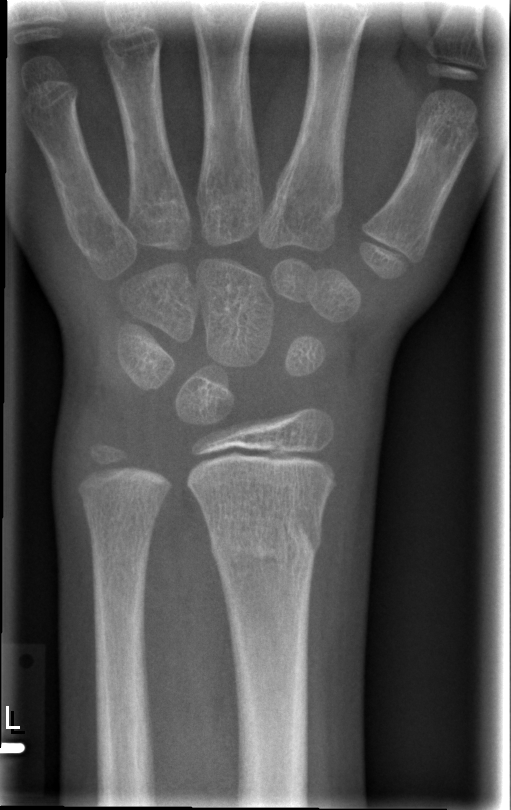

Frontal view · left wrist radiograph · presentation radiograph.
Q: Locate any fractures.
A: One Fx at [x1=207, y1=512, x2=326, y2=583]